Lt pediatric wrist radiograph; lateral projection; 17.9-year-old boy; image 107.1 mm wide —

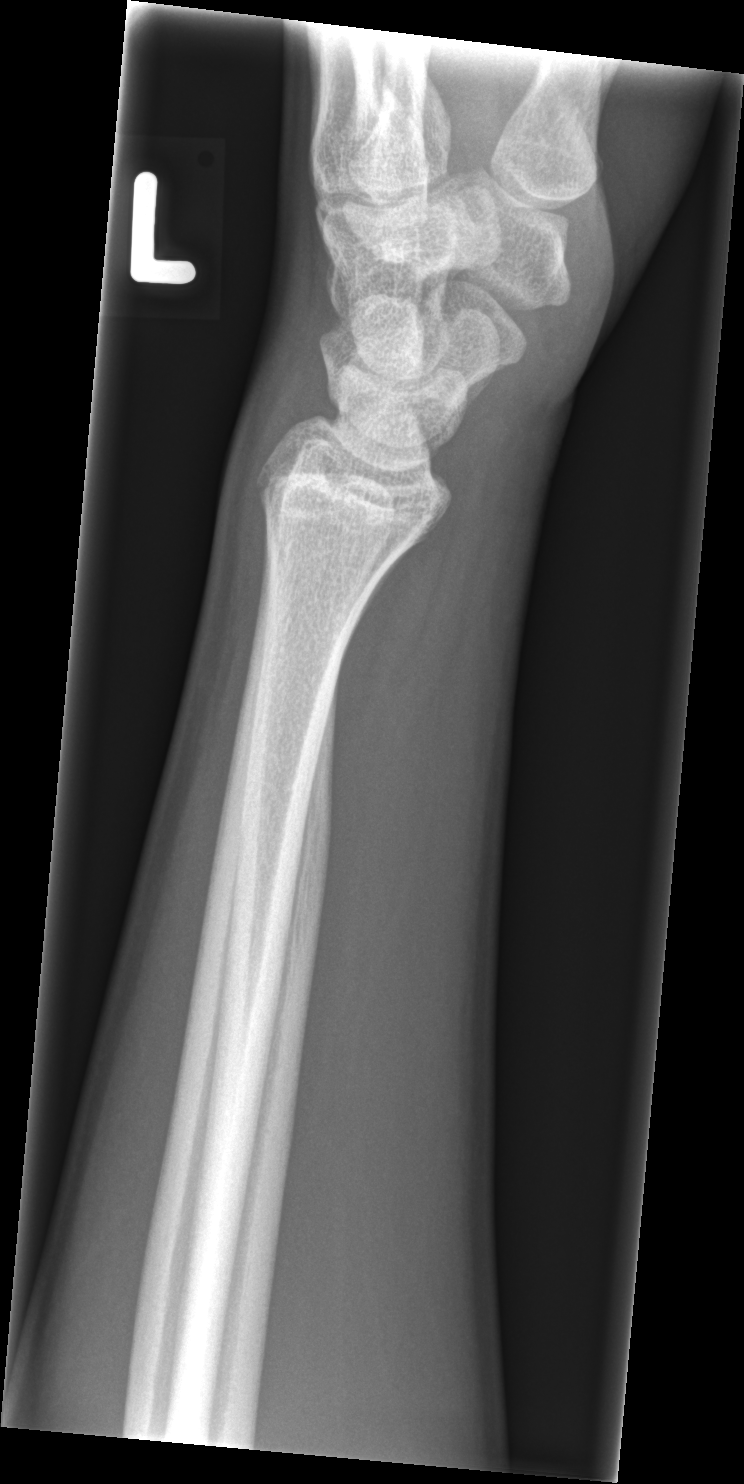 * No Fx annotated.